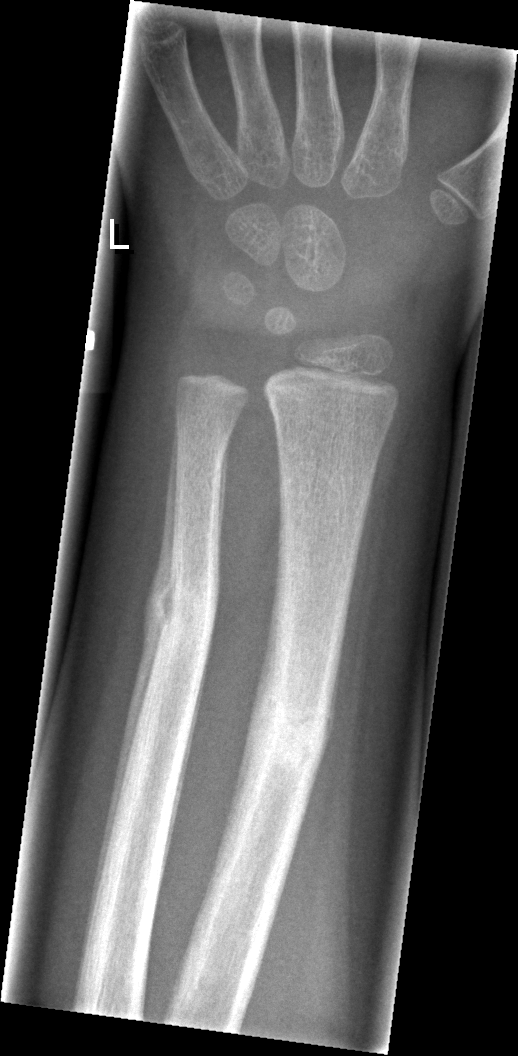
Left plain radiograph of the wrist, PA projection.
Findings: (boxes as x1,y1,x2,y2 (top-left / bottom-right, pixel units)) Fx identified at 241 688 335 772
  149 561 222 653. AO code 22-D/2.1. Two periosteal new bone at 74 414 181 991 | 150 635 212 921.